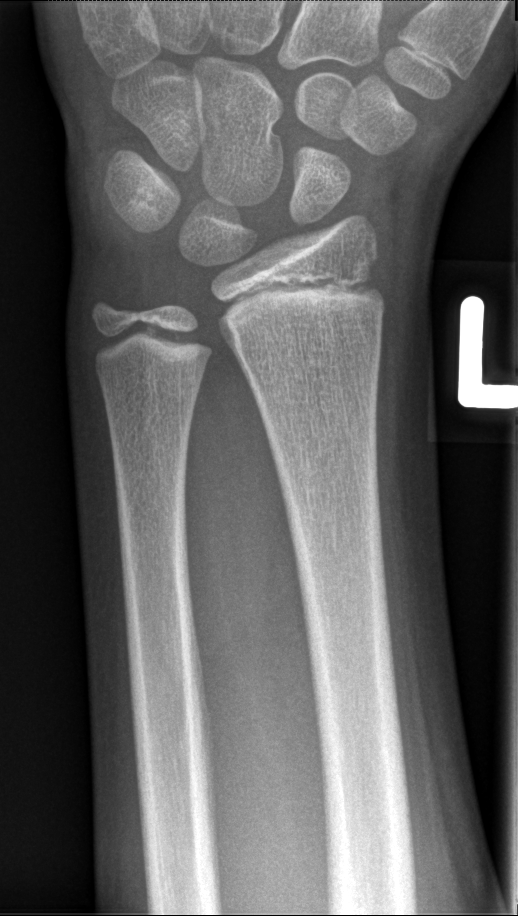 Left wrist plain film · frontal view · 10.5-year-old male.
No fracture bounding box.